Lateral | right wrist plain film | 11.7y F | index exam:

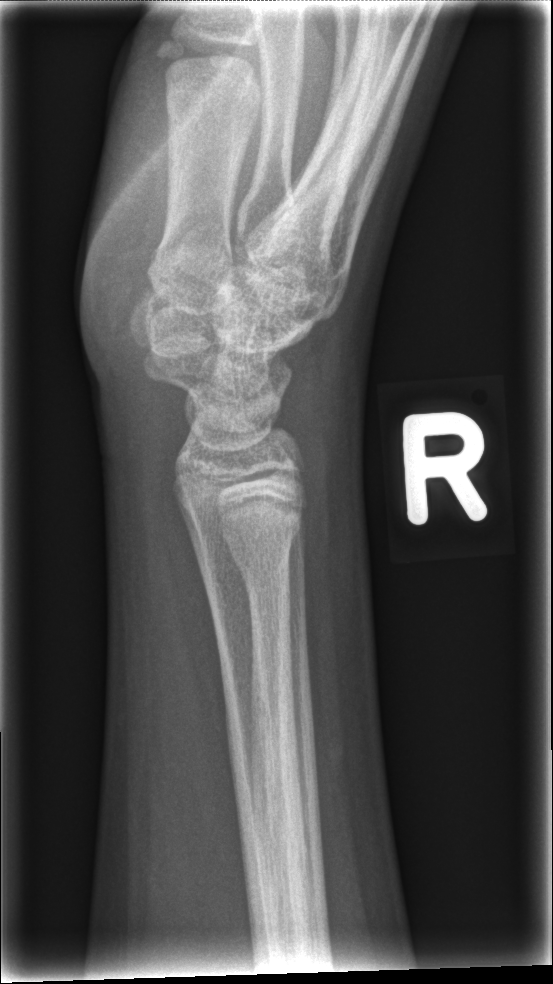
AO code 23r-M/2.1.
Fx identified at 186 509 305 562.